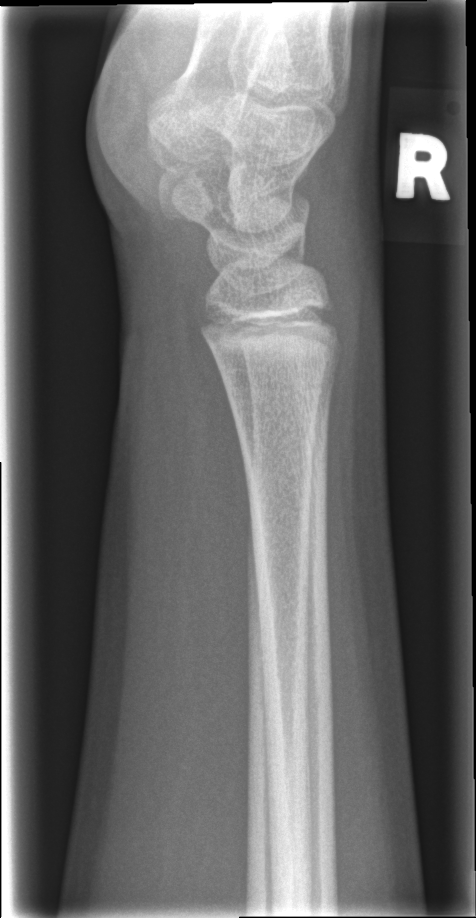 Right wrist X-ray | lat projection | 10.1-year-old girl:
Q: Any fracture seen?
A: No fracture annotation